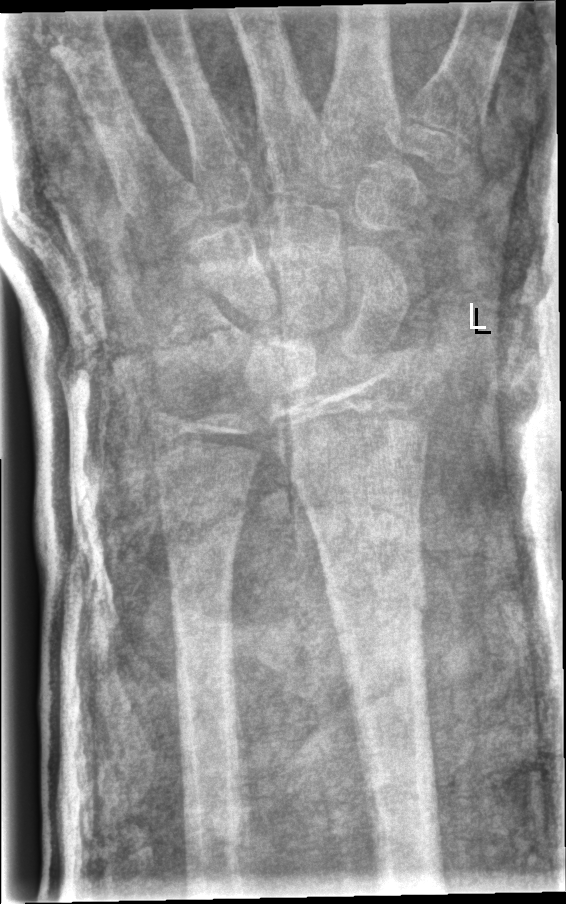
Posteroanterior projection | left wrist plain film | pediatric patient (boy, age 10.8) | cast in situ —
bone fracture: 2 @ [x1=281, y1=432, x2=433, y2=499] [x1=320, y1=553, x2=432, y2=636]